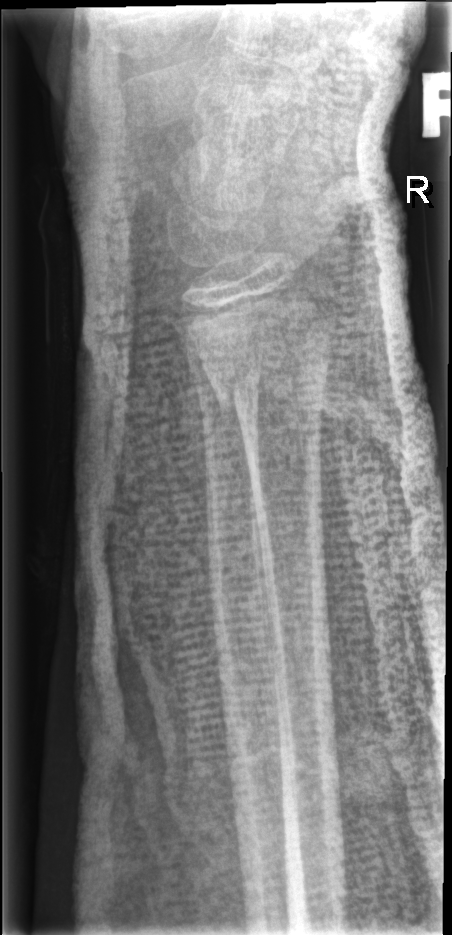 Right pediatric wrist radiograph | lat view —
(coordinates are [x1, y1, x2, y2] in image pixels)
Q: Fracture present?
A: Bone fracture — [204, 333, 332, 427]
Q: AO code?
A: AO code 23r-E/2.1